Lat | left wrist XR: 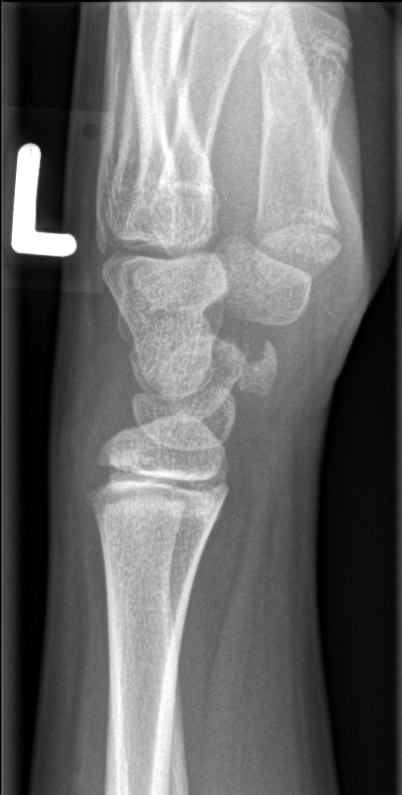 FINDINGS: Fx: none.